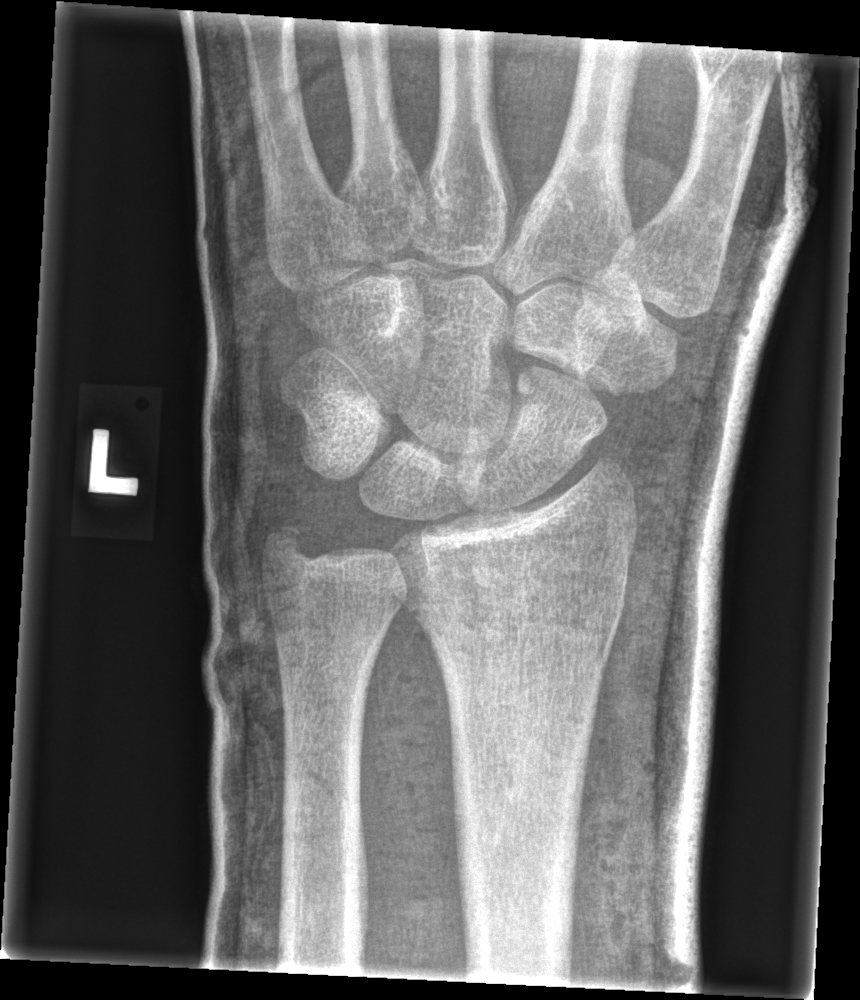
L wrist radiograph; frontal —
* Bounding boxes in image-pixel xyxy.
* AO code 23r-M/3.1; 23u-E/7.
* Bone fracture identified at [422, 595, 626, 657] [251, 507, 324, 578].